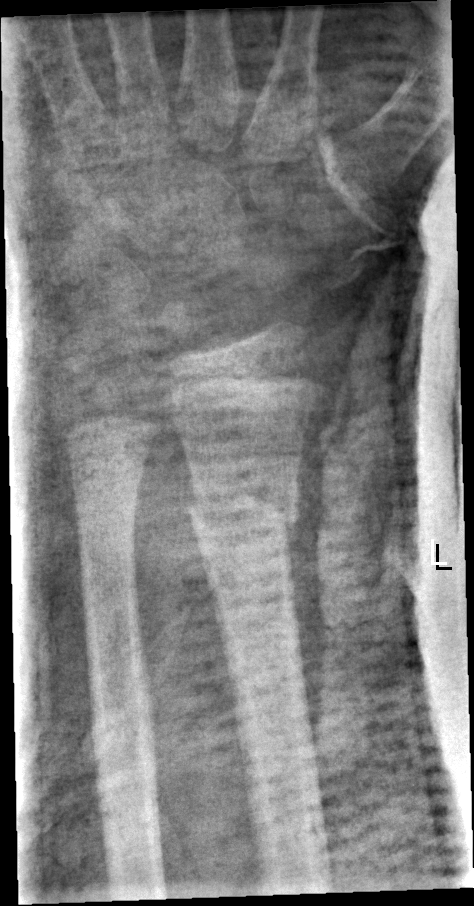

Posteroanterior, left wrist pediatric wrist radiograph, 6.4y M, cast present, detector: Siemens —
Fracture = <183,474>-<299,542>
AO/OTA = 23r-M/3.1; 23u-M/2.1